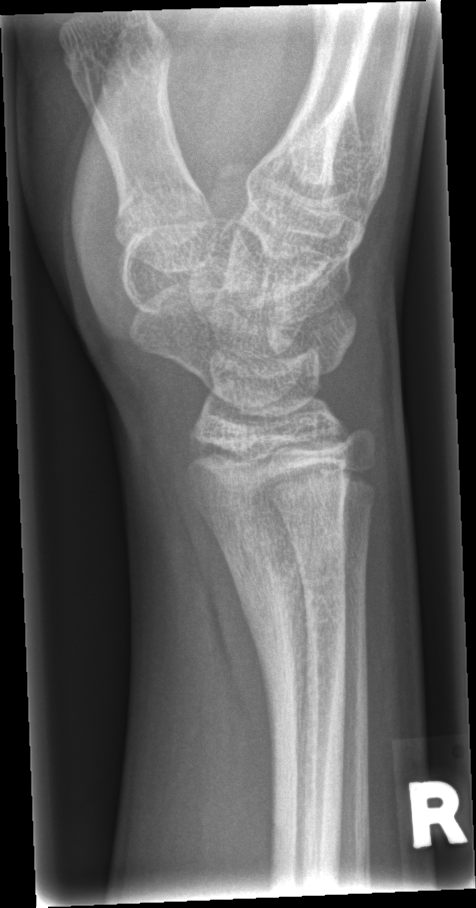

Rt wrist XR, lateral view.
* One bone fracture at (left=219, top=511, right=354, bottom=729).
* AO code 23r-M/3.1.